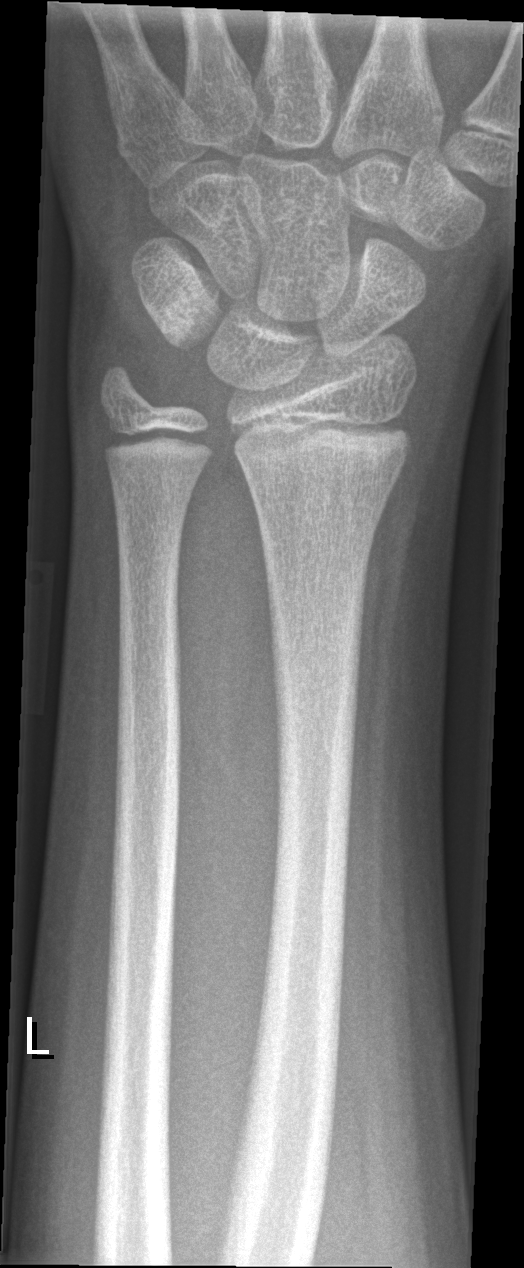

L wrist plain film | frontal | 11.3y M | 524 by 1268 pixels:
Q: Is there a fracture?
A: Fx: none